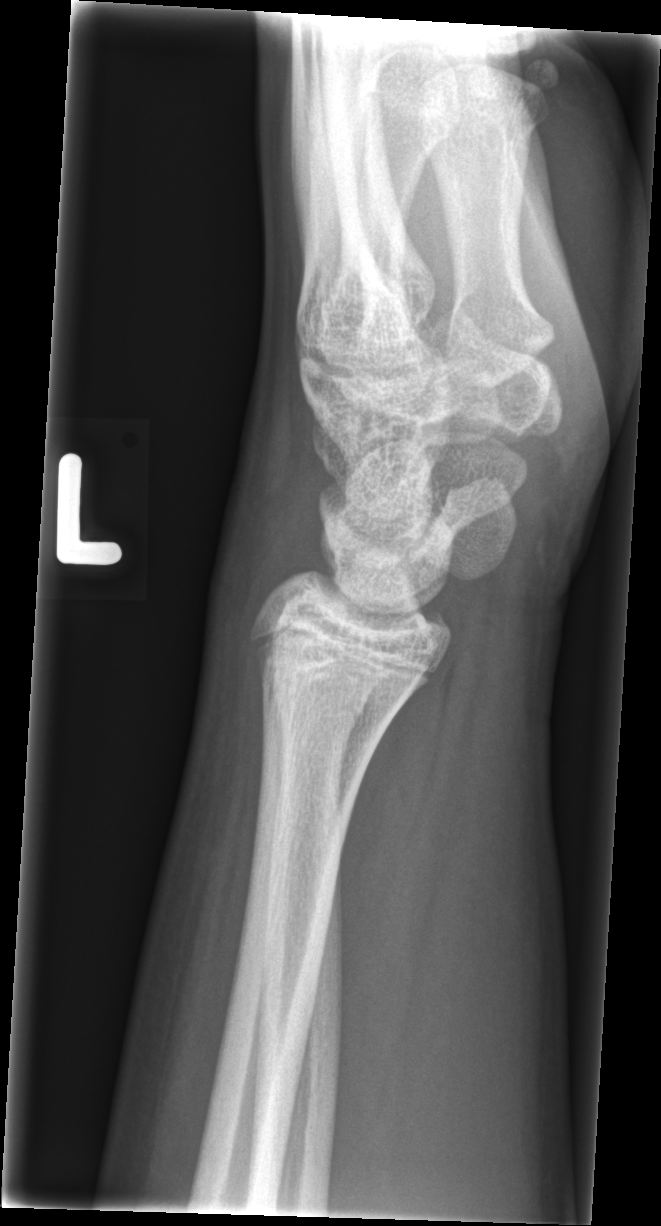 Lt pediatric wrist radiograph, lateral, initial study, diagnosis uncertain, image 95.2 mm wide, 661 by 1226 pixels
bone fracture = none labeled